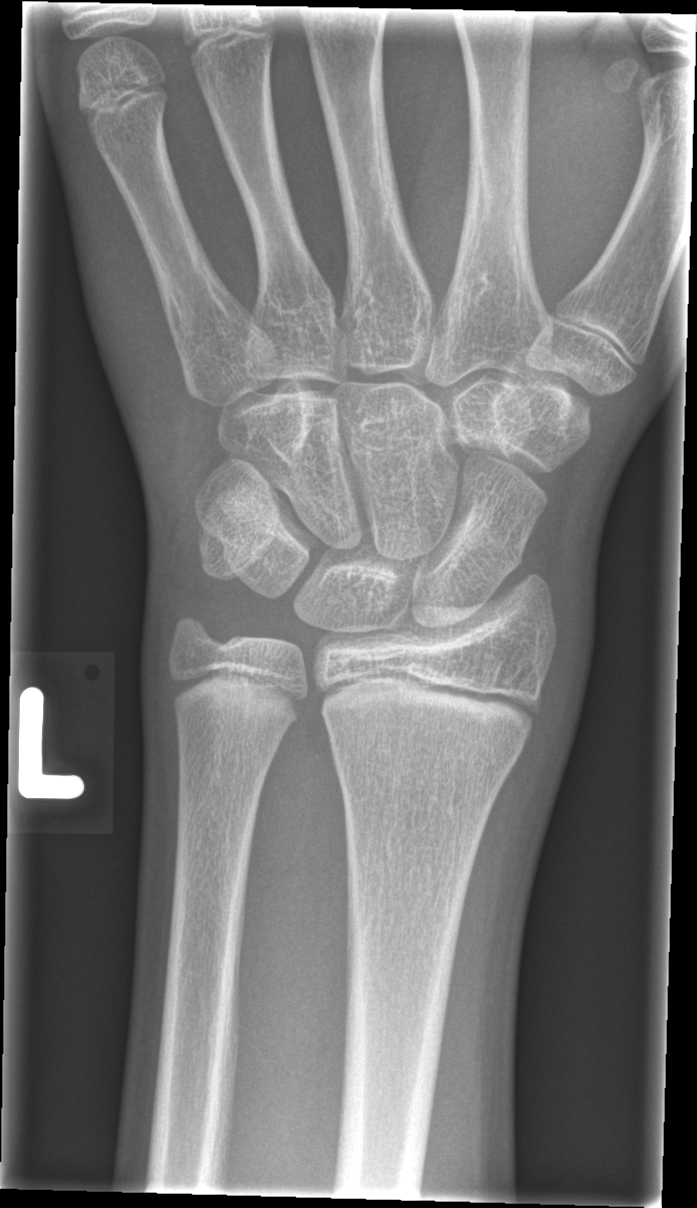 Frontal projection; left wrist XR; detector: Siemens —
Q: Fracture present?
A: Fx: present but not clearly seen in this view
Q: What is the AO/OTA classification?
A: Fracture classified AO/OTA 23r-M/2.1